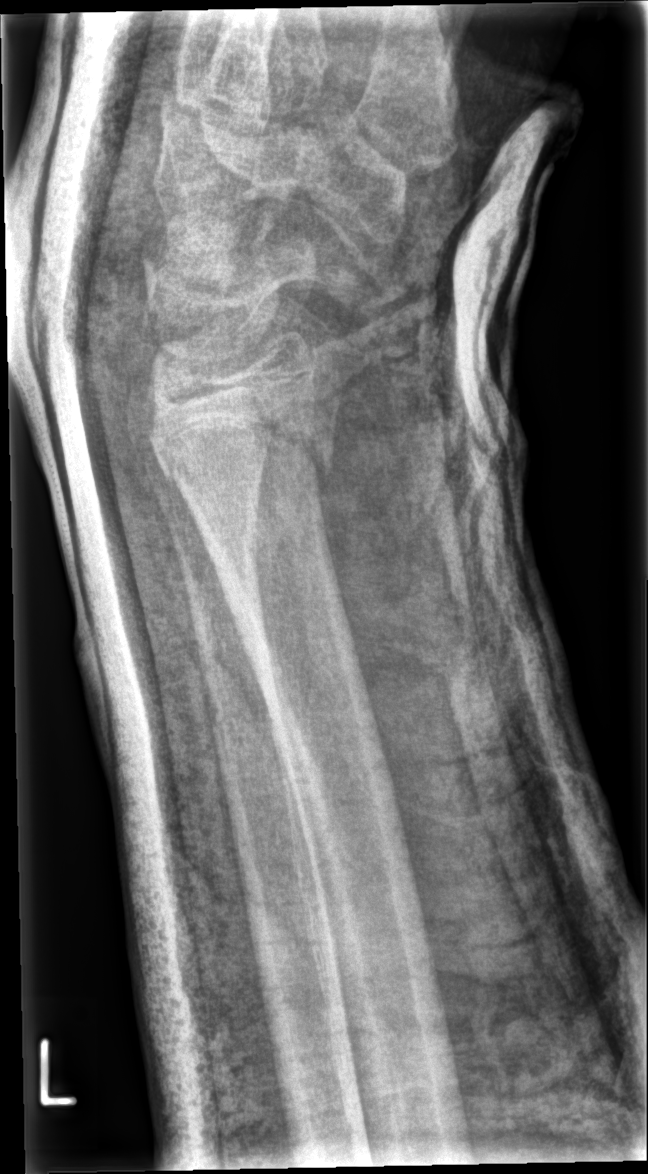 Left wrist pediatric wrist radiograph | lat projection | 16.8-year-old boy | image width 93.3 mm —
• AO/OTA classification: 23r-M/3.1; 23u-E/7.
• Fracture — [148, 393, 349, 483].